Frontal, Rt plain radiograph of the wrist, pediatric patient (female, age 15.2), follow-up, detector: Siemens — 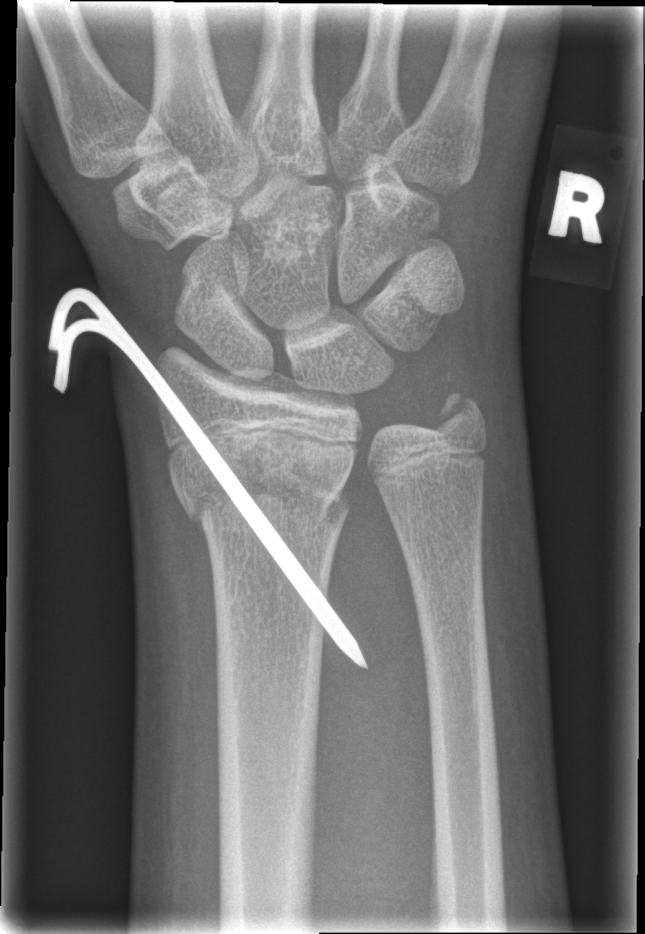

Bone fracture = 2 @ 169,442,358,554
  424,365,496,450
AO/OTA = 23r-M/3.1; 22u-D/1.1; 23u-E/7
Metallic implant = 1 @ 47,284,372,670